Lateral view | left pediatric wrist radiograph | pediatric patient (female, age 12.4) | in cast | 656x1212. 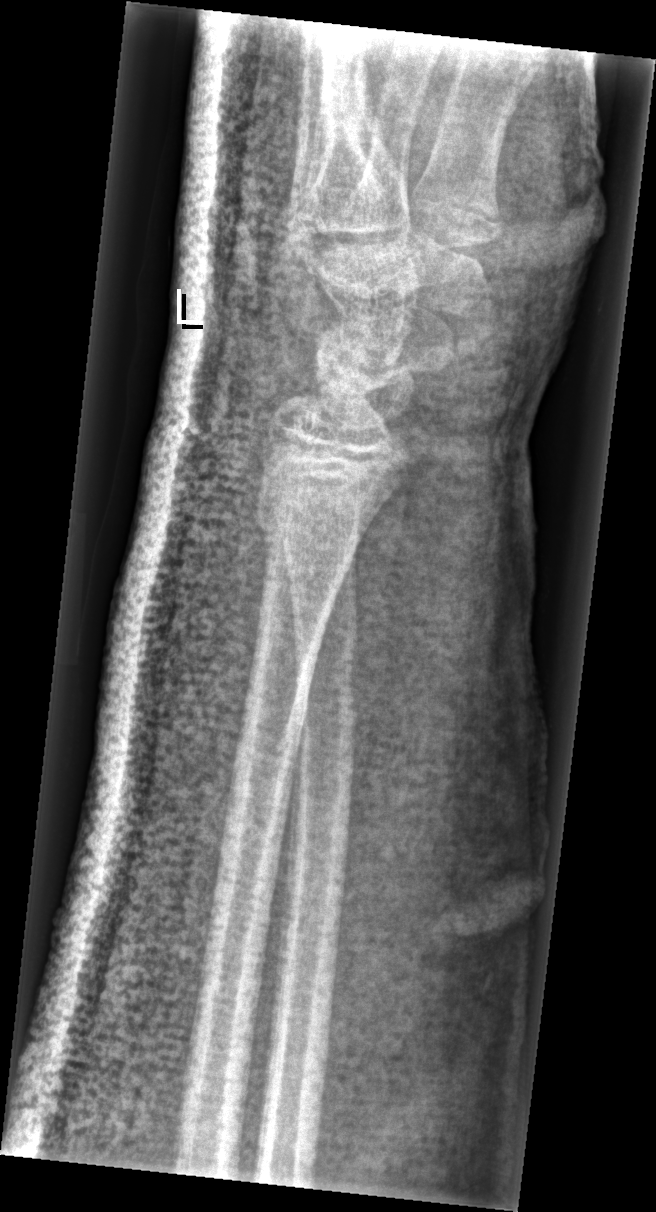
FINDINGS: AO/OTA classification: 23r-M/3.1. One fracture at [249, 473, 381, 556].